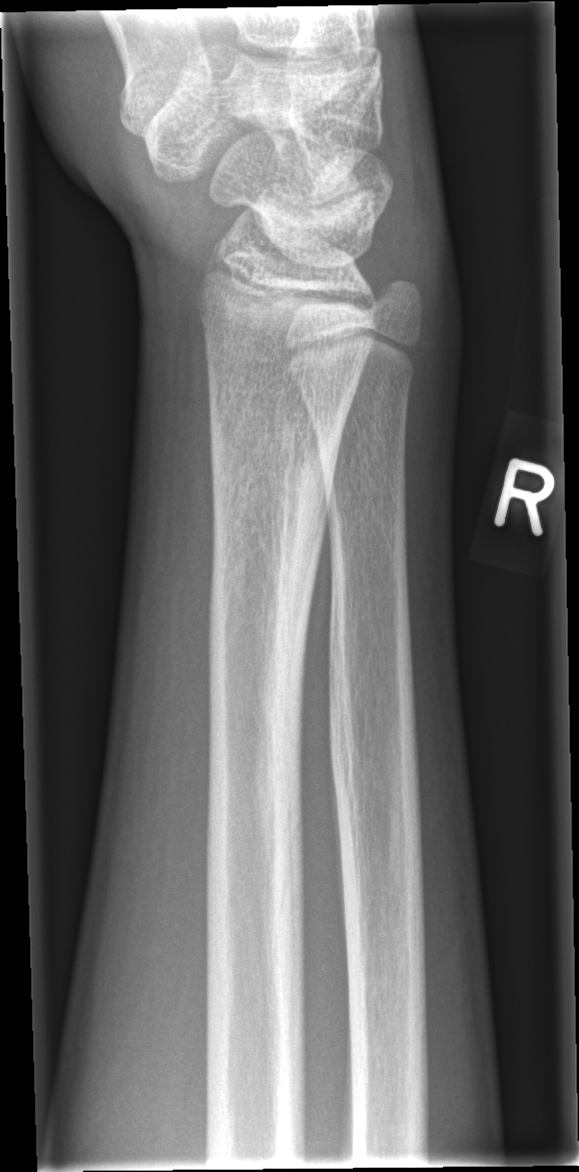 R wrist X-ray | lat view | age 14.7 y, boy | 83.4 mm image width.
Bounding boxes in image-pixel xyxy. One bone fracture at [x1=205, y1=414, x2=347, y2=704].